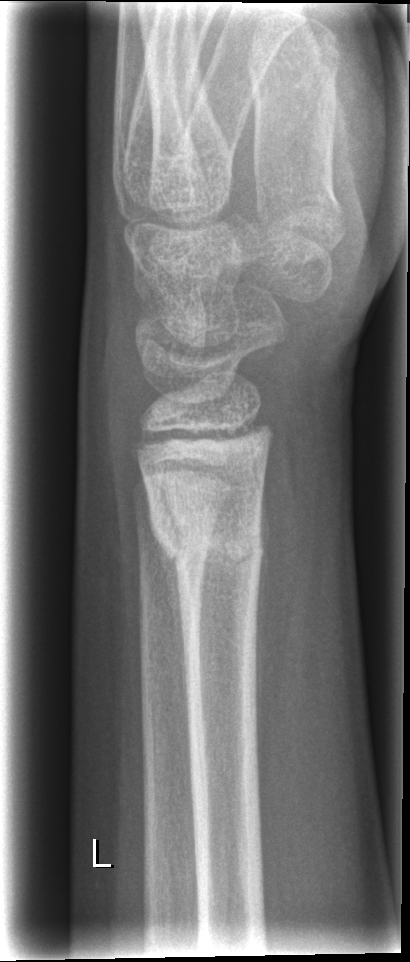

L plain radiograph of the wrist | lateral view | follow-up | acquired on Siemens —
* Fracture: <146,499>-<265,574>.